Lat, right pediatric wrist radiograph, image 72.9 mm wide

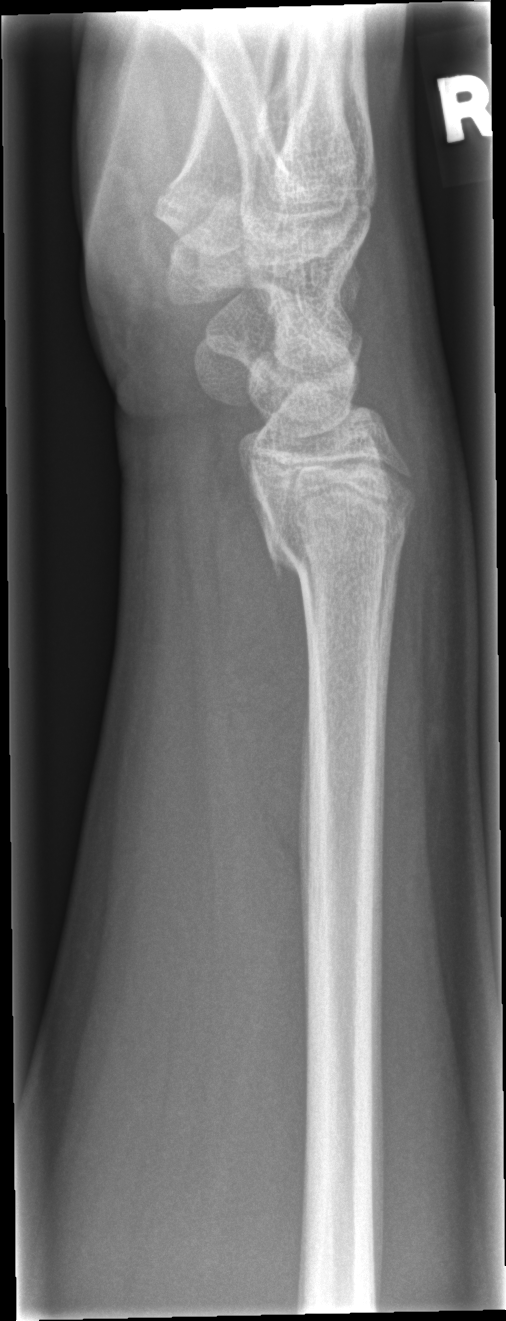 Coordinates are [x1, y1, x2, y2] in image pixels. Pronator sign identified at [214, 395, 315, 922]. One fracture at [260, 504, 414, 586]. AO code 23r-M/3.1.